Lt wrist XR; lateral:
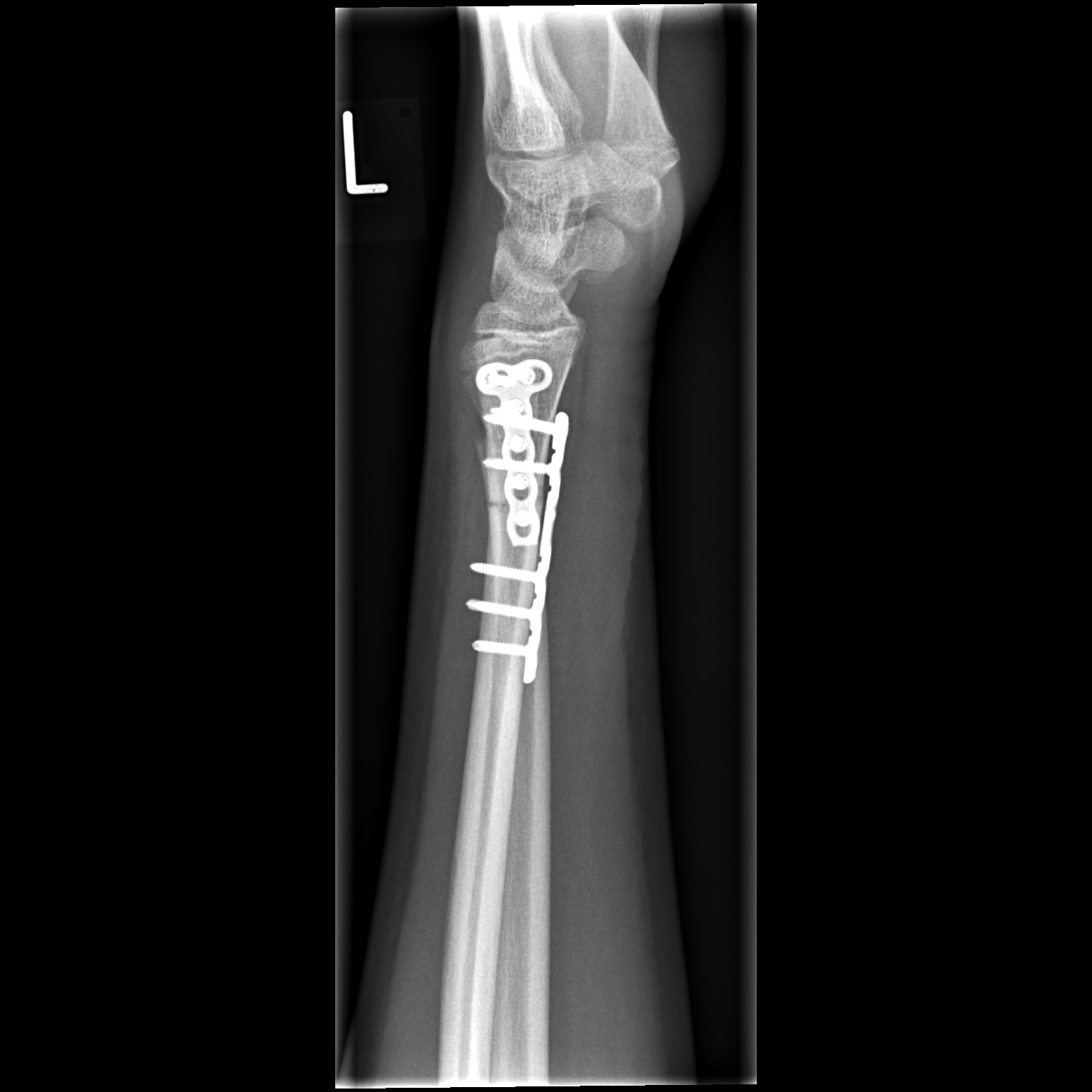
Bone fracture identified at (470, 431, 548, 514). Hardware identified at (472, 361, 567, 682).